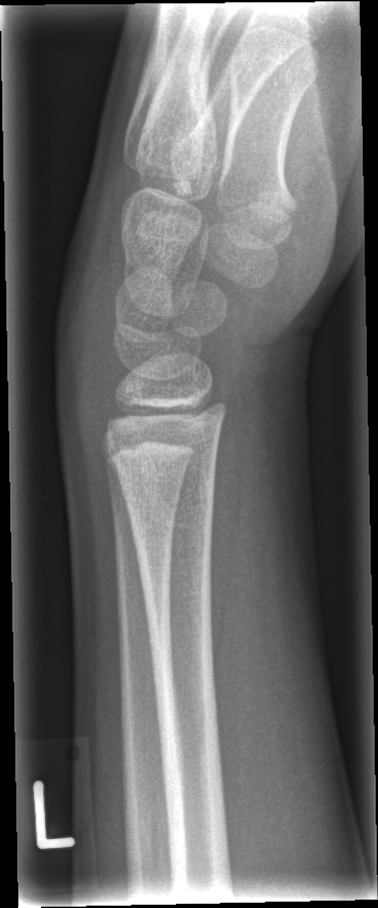
Lateral projection, left plain radiograph of the wrist, initial study, equivocal findings —
FINDINGS: Fx: present but not clearly seen in this view. Osseous lesion identified at (left=170, top=179, right=197, bottom=200).